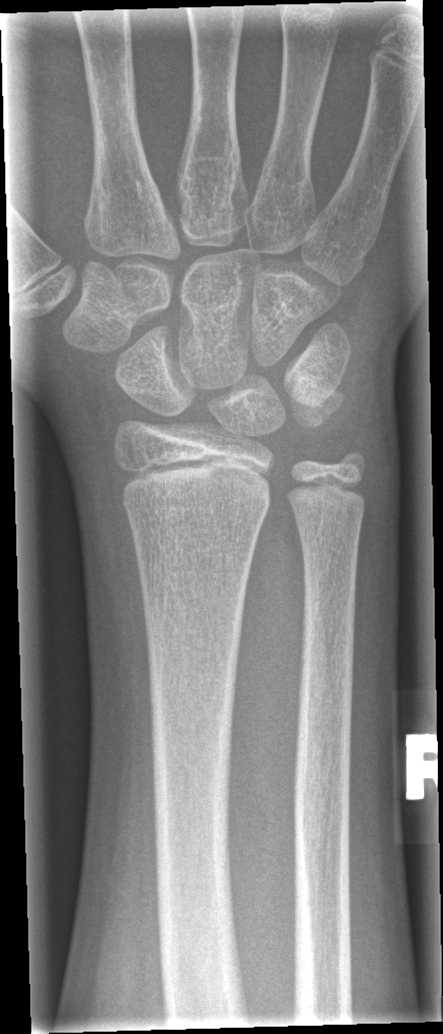
PA/AP | Rt wrist XR
- Fracture: none labeled.